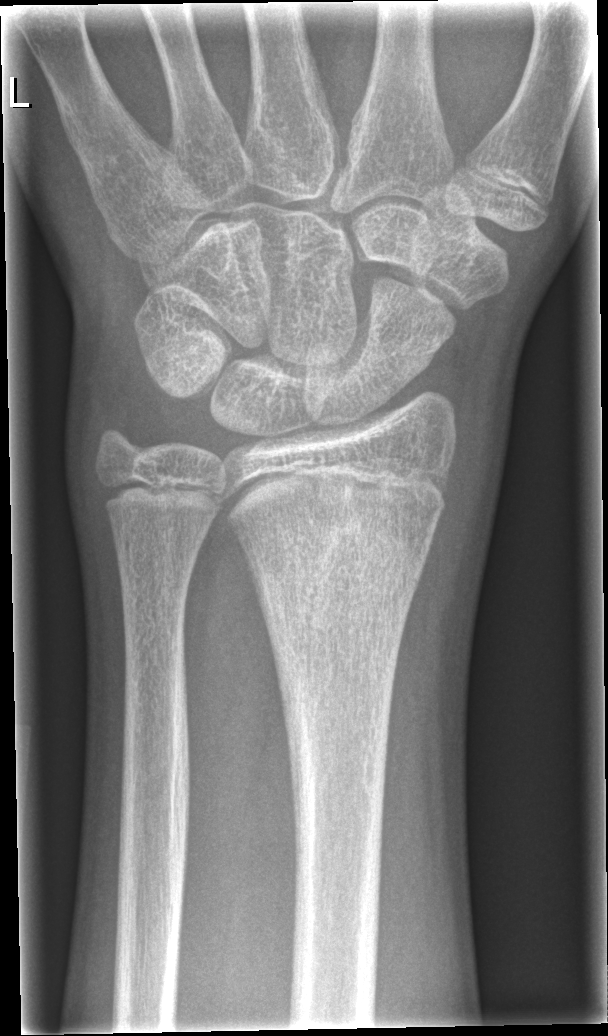 AP projection, left wrist XR, follow-up:
Q: Any fracture seen?
A: Fx: <244,512>-<427,636>
Q: AO code?
A: AO code 23r-M/3.1